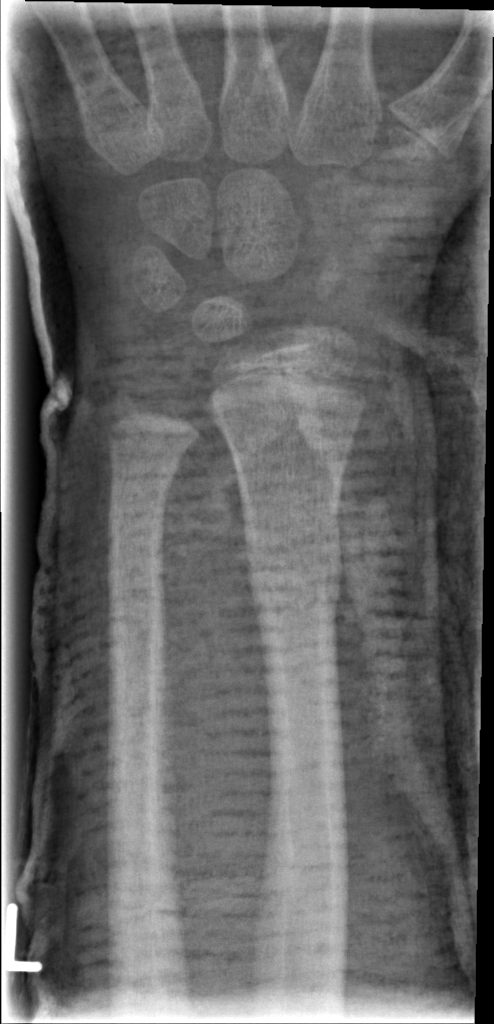
Left wrist radiograph, posteroanterior projection, cast in situ, acquired on Siemens:
(boxes as x1,y1,x2,y2 (top-left / bottom-right, pixel units))
Bone fracture: (left=239, top=544, right=349, bottom=620)
AO/OTA: 23r-M/3.1; 23u-M/2.1